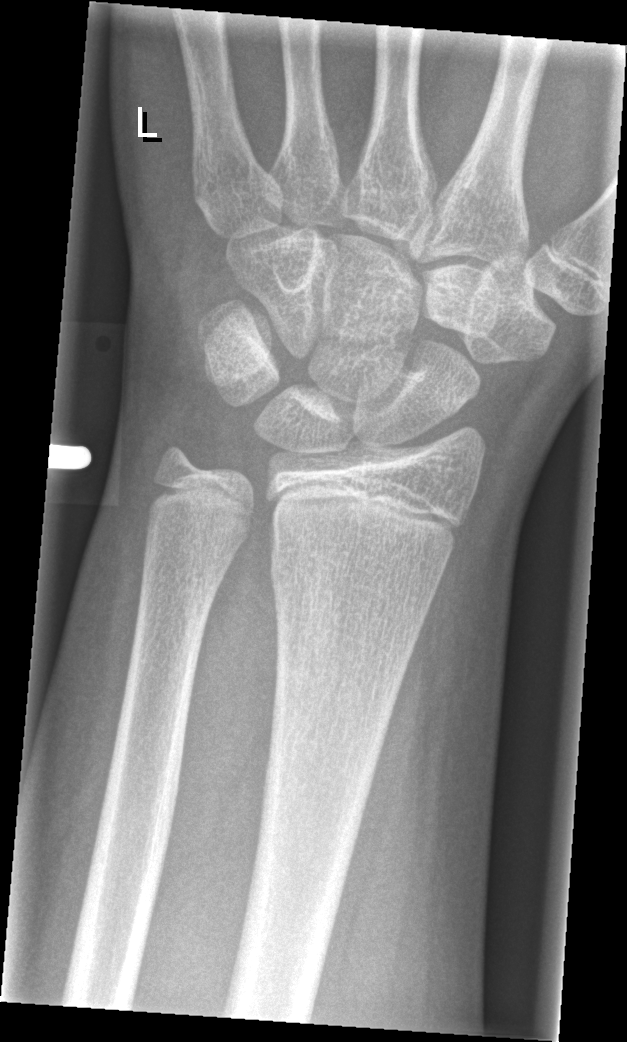 Lt pediatric wrist radiograph | PA/AP projection —
- No Fx annotated.